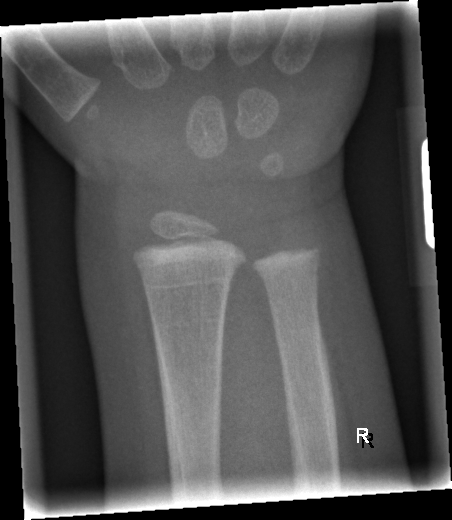
AP view | R wrist plain film | initial study | diagnosis uncertain
Fx = none labeled